Right wrist plain film · lateral projection · follow-up · acquired on Siemens · image size 550x1130 —

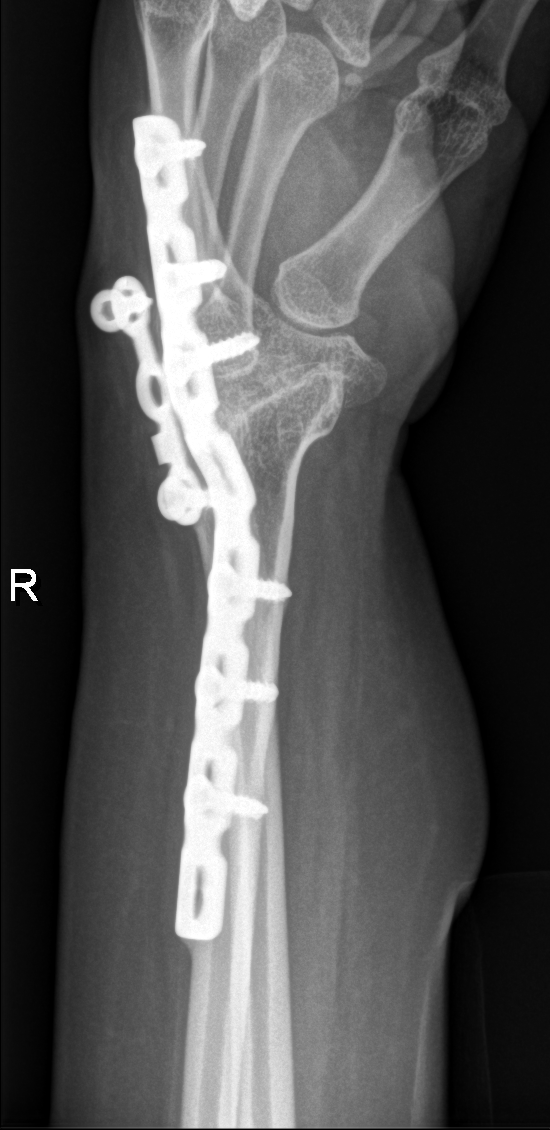
- Boxes as x1,y1,x2,y2 (top-left / bottom-right, pixel units).
- No fracture annotation.
- Hardware identified at bbox(90, 110, 297, 935).